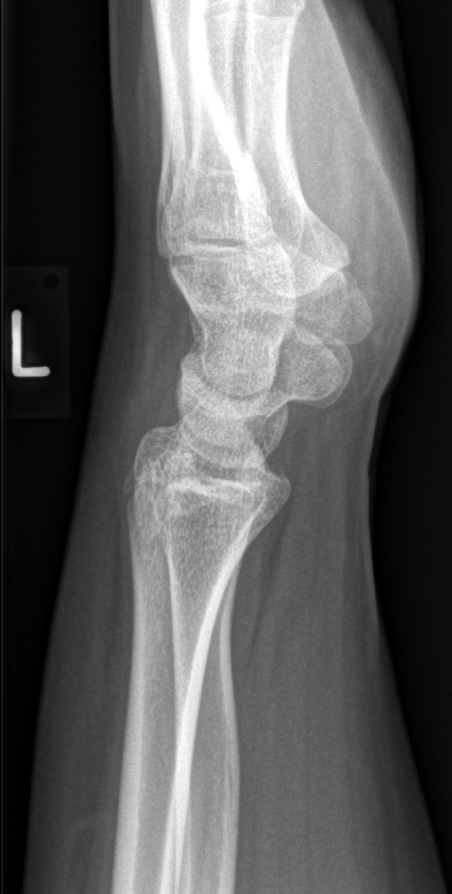
Lat view, Lt wrist plain film, age 16.8 y, female, 452x894.
  fracture: none labeled